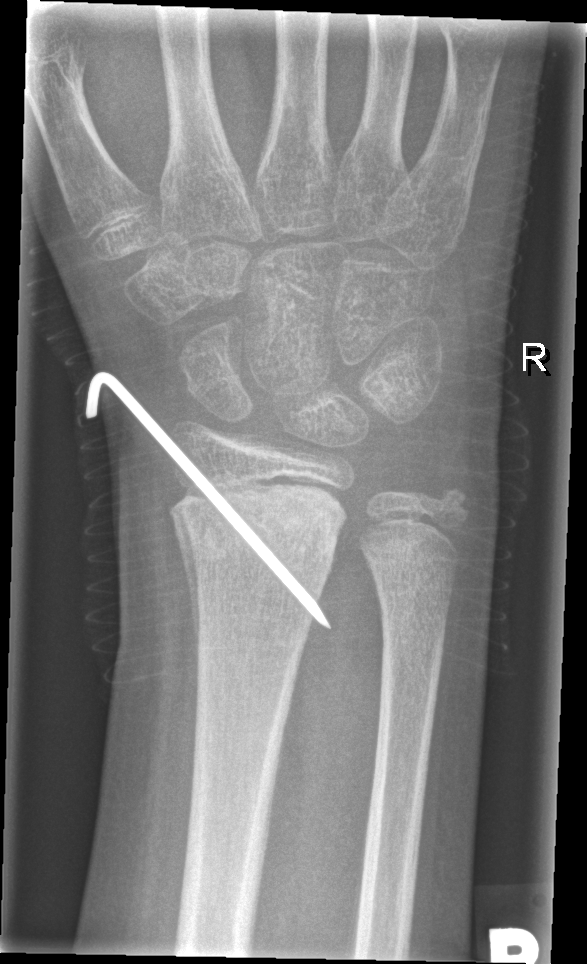
AP projection · R wrist radiograph
ao: 23r-E/2.1; 23u-E/7
metal: 1 @ [86, 372, 331, 628]
periostealreaction: [172, 510, 200, 680]
fracture: 2 @ [173, 474, 348, 578] [410, 483, 474, 543]